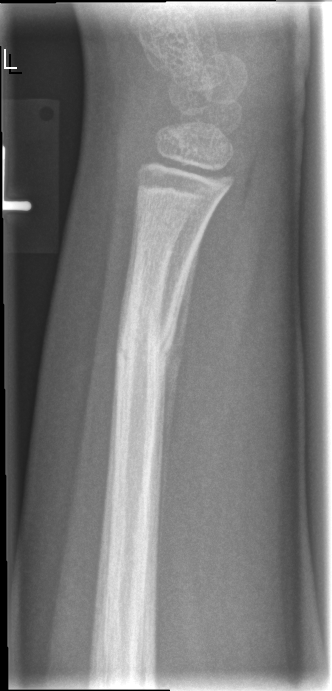 Lat projection, L wrist plain film, detector: Siemens.
Periosteal new bone — 156,257,197,541.
Fx: 111,306,177,378.
Fracture classified AO/OTA 22-D/1.1.